Right wrist radiograph · lateral projection
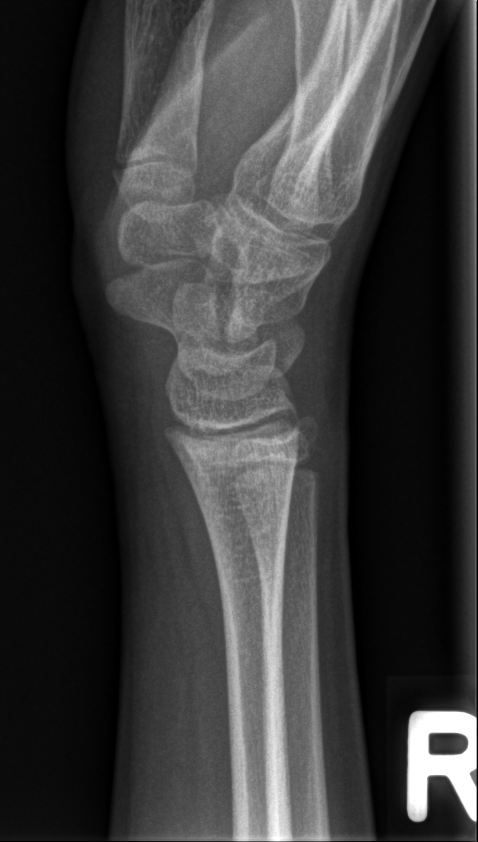
fracture: none labeled